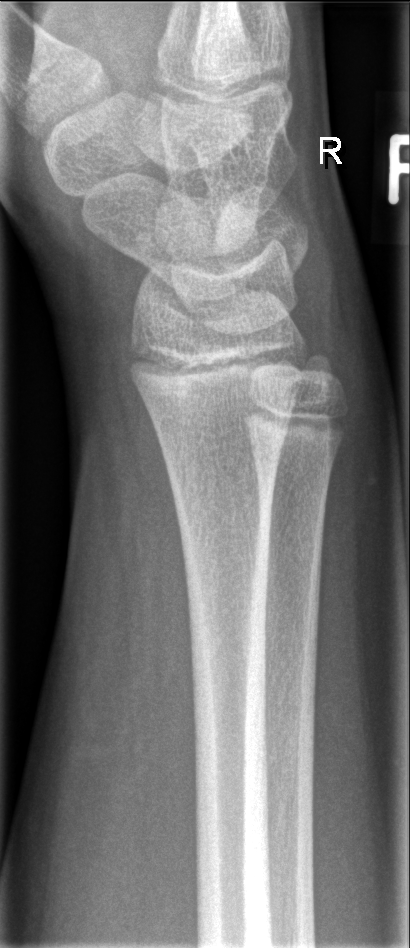

Lat projection · R wrist plain film · 13-year-old boy
fracture = none labeled